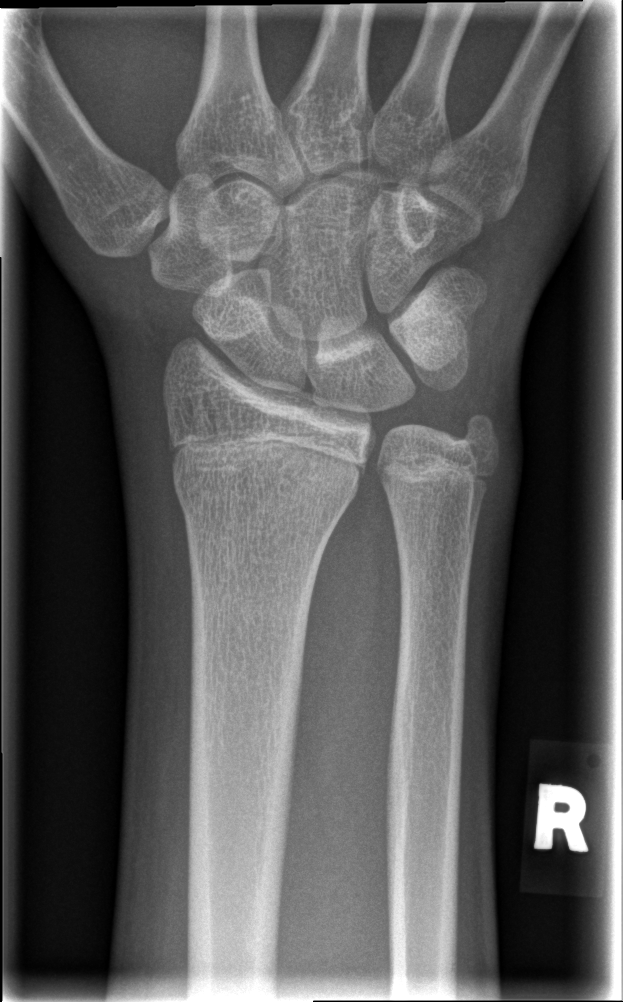
PA projection | right wrist plain film —
# bounding boxes in image-pixel xyxy
fracture: 170,442,359,519
ao: 23r-M/2.1